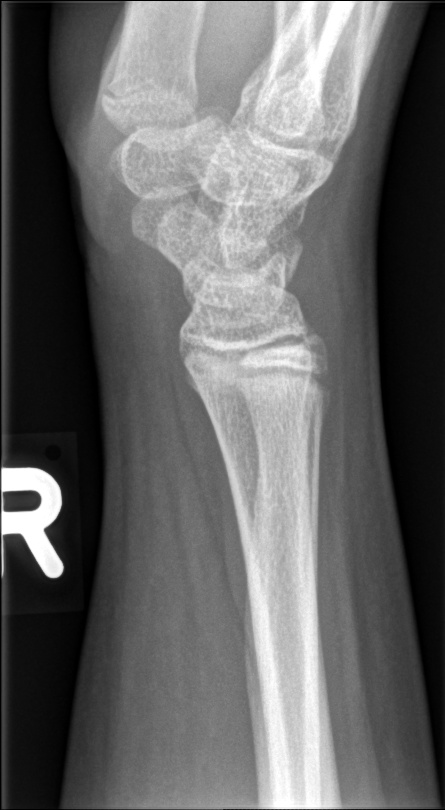

Lat projection; right plain radiograph of the wrist; presentation radiograph:
Q: Is there a fracture?
A: No Fx annotated